R wrist X-ray, PA, imaged through cast:

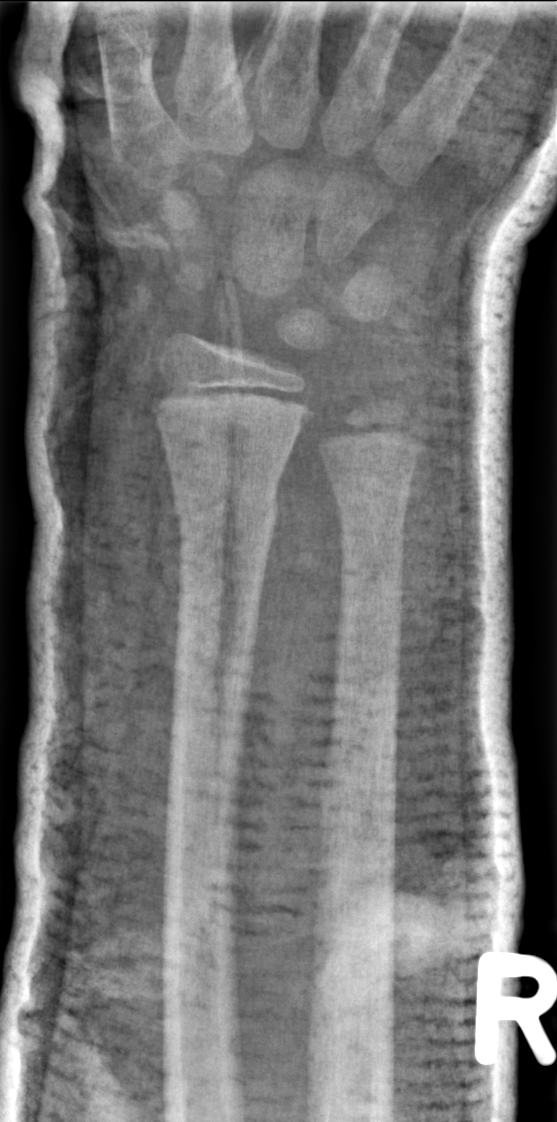

FINDINGS — Fracture classified AO/OTA 23r-M/3.1. Fracture: <167,479>-<284,533>.